L plain radiograph of the wrist; lat projection. 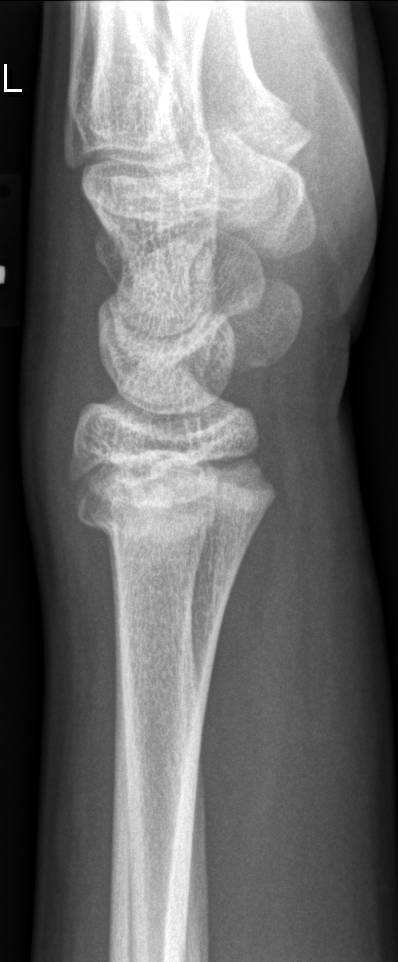
FINDINGS: Bone fracture: (left=66, top=447, right=280, bottom=550). AO code 23r-E/2.1.